R pediatric wrist radiograph · AP projection · male, 15.8 yo · image size 706x1550:

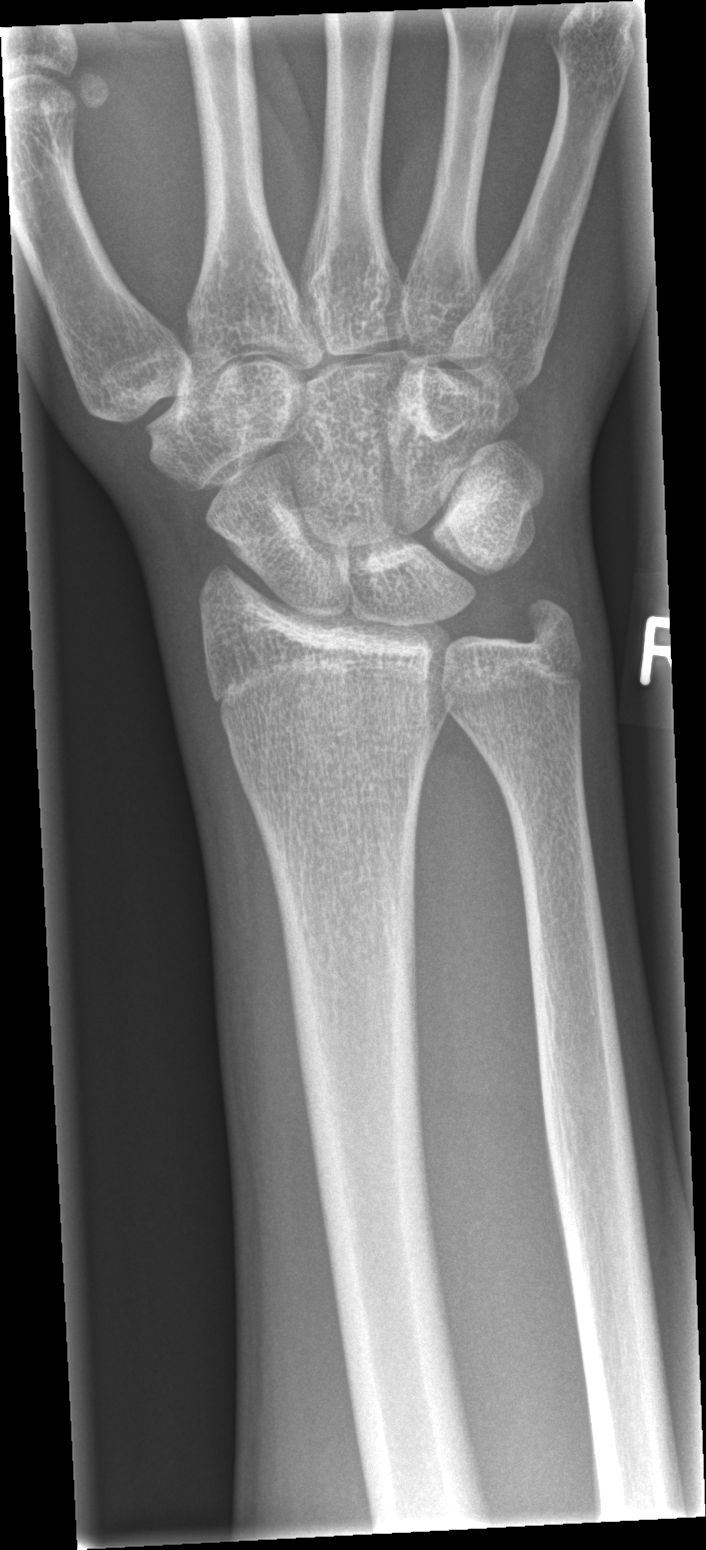

AO code 23r-M/2.1. Fx: present but not clearly seen in this view.